Rt wrist X-ray; lateral; male, 18 yo; index exam; Siemens
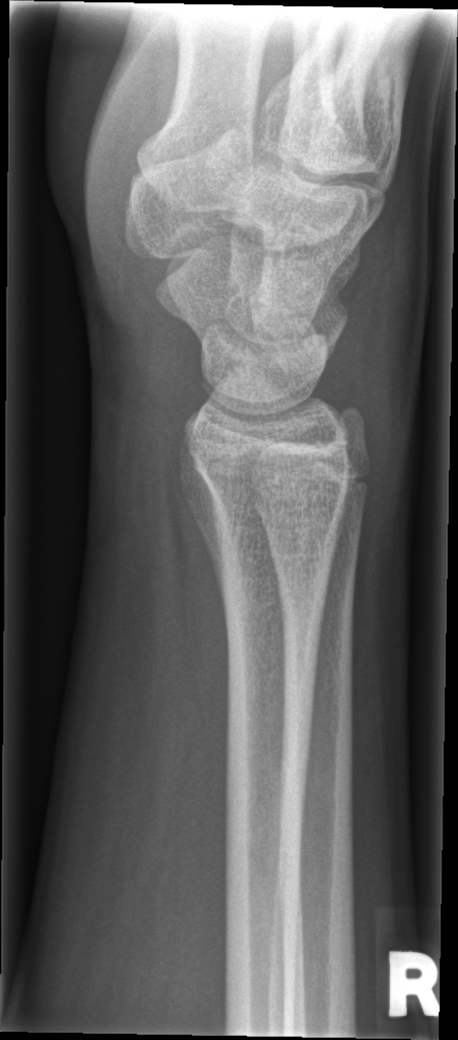

FINDINGS: Fracture: none labeled.